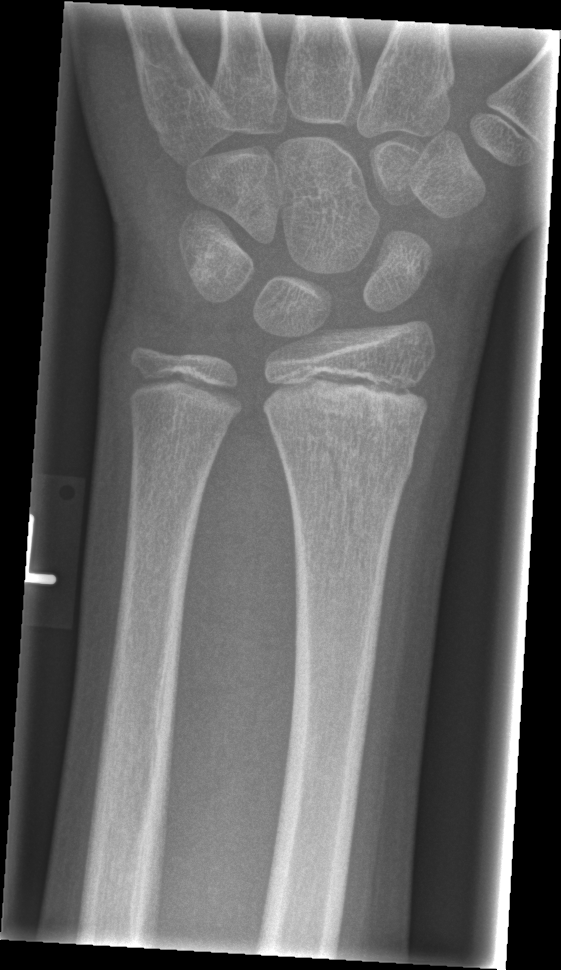 L wrist XR; frontal:
Bounding boxes in image-pixel xyxy.
Bone fracture identified at (left=271, top=414, right=419, bottom=492).